Posteroanterior | Lt wrist radiograph | age 7 y, male | follow-up study

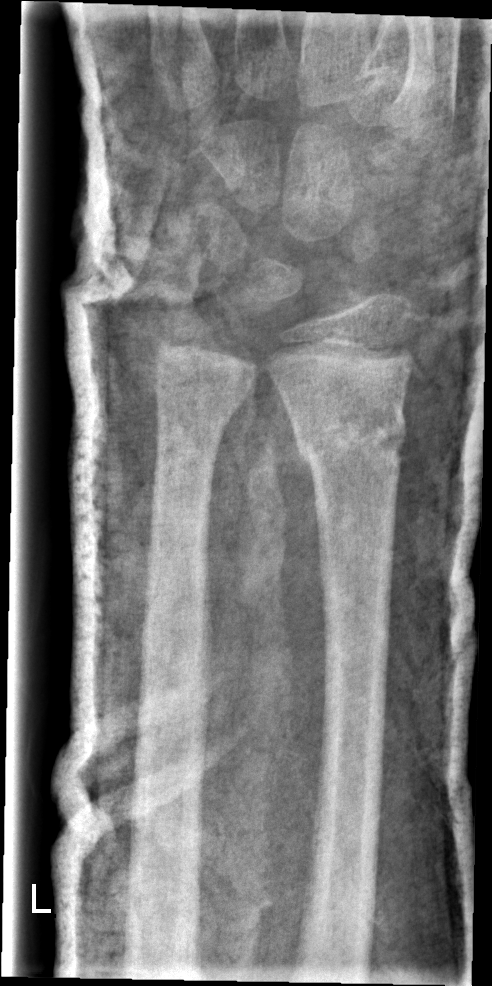 AO classification = 23r-M/3.1; 23u-M/2.1
Fx = 1 @ (291, 395, 409, 468)